Posteroanterior | R wrist radiograph | subsequent exam | in cast 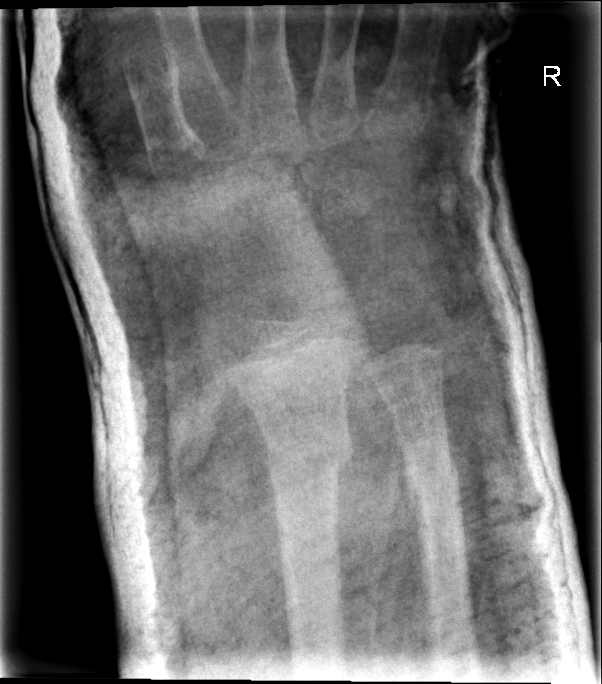 Bone fracture: 253 427 357 479
  399 442 465 515
AO code: 23-M/3.1